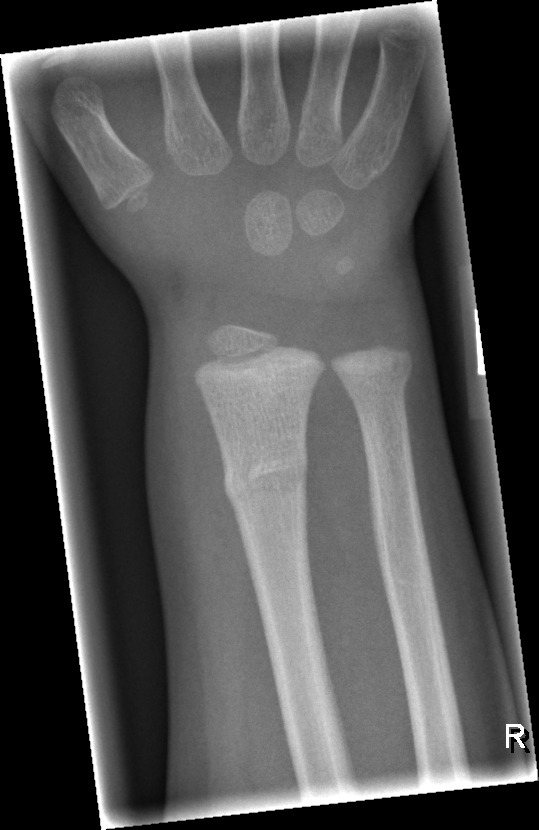

PA view | Rt wrist XR | male, 3.8 yo.
  # pixel coordinates, top-left origin, xyxy
  fracture: 2 @ [x1=220, y1=438, x2=312, y2=512], [x1=341, y1=364, x2=416, y2=405]
  softtissue: [x1=145, y1=328, x2=240, y2=603]